Lateral | L wrist X-ray —
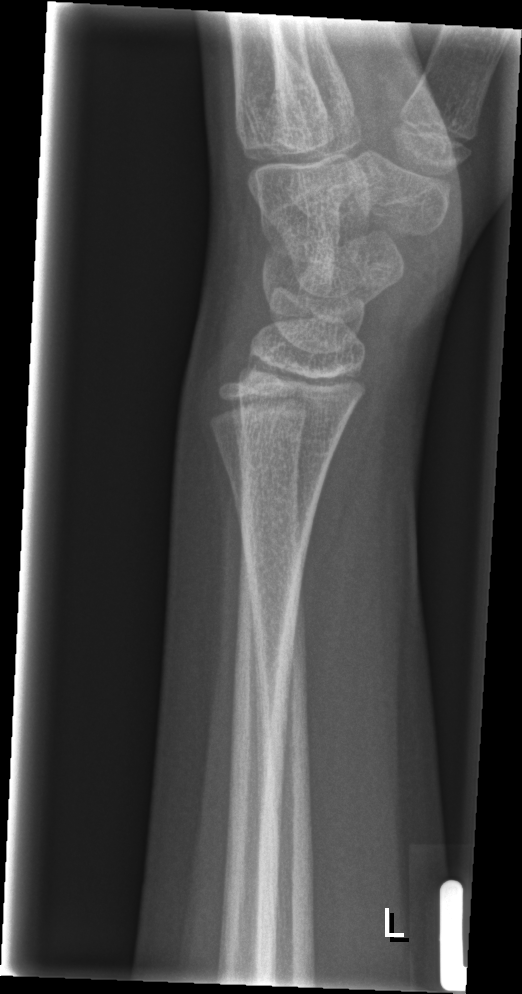

  fracture: none labeled